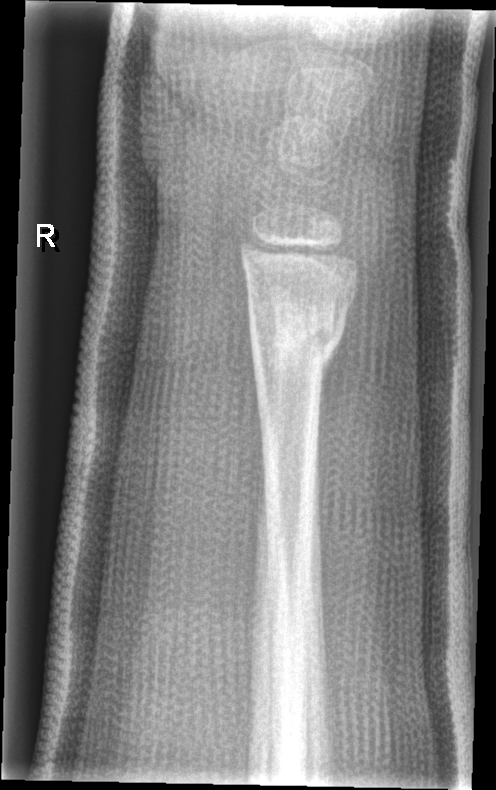
Right wrist X-ray, lat.
FINDINGS: (coordinates are [x1, y1, x2, y2] in image pixels) Fx — 244 288 353 374. Fracture classified AO/OTA 23-M/2.1.